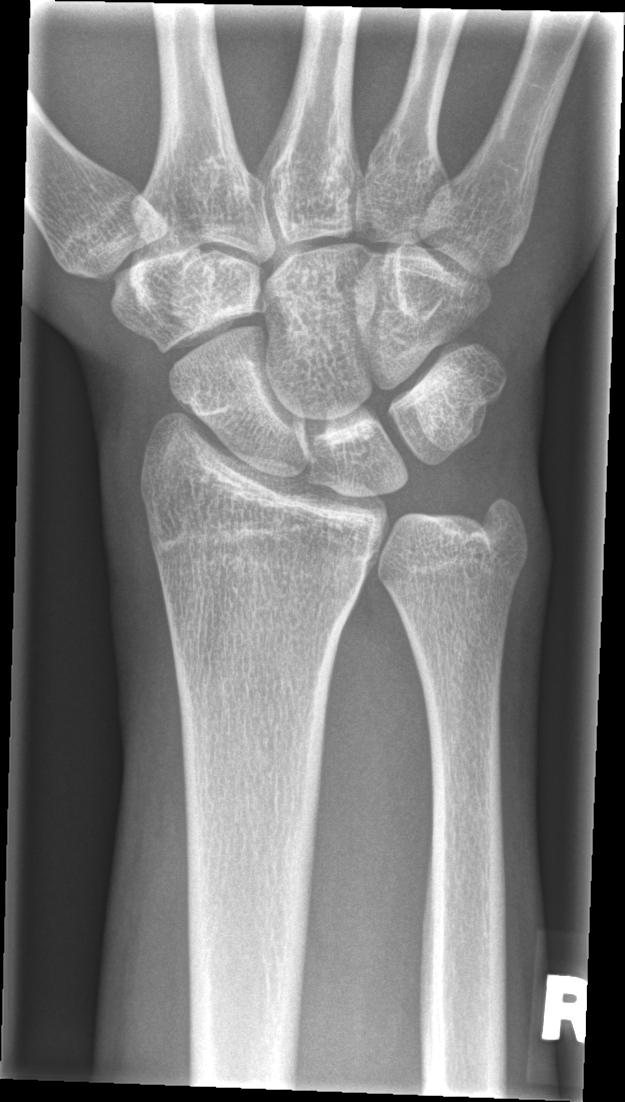 R wrist plain film | PA view | 625 by 1102 pixels —
fracture = none labeled